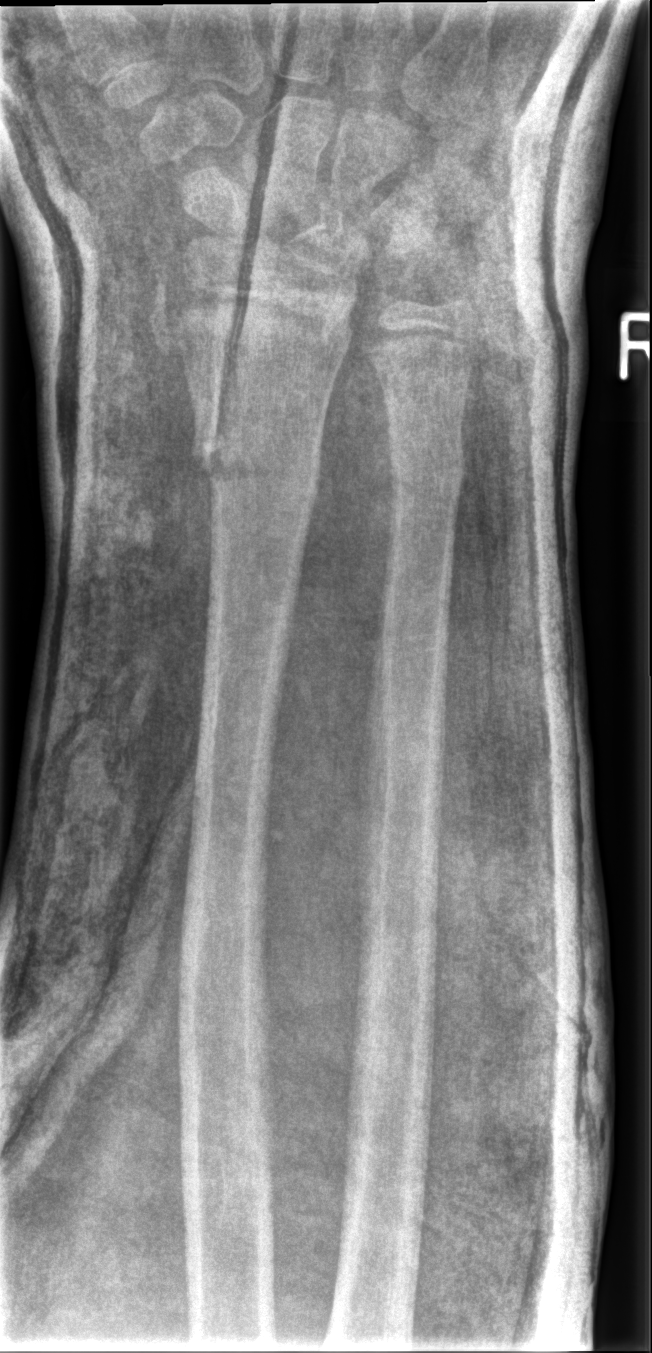
Right wrist radiograph · PA projection · 10.2y M · in cast · 652 by 1353 pixels —
FINDINGS: (boxes as x1,y1,x2,y2 (top-left / bottom-right, pixel units)) Two bone fractures at [x1=187, y1=426, x2=322, y2=502], [x1=384, y1=436, x2=467, y2=499].